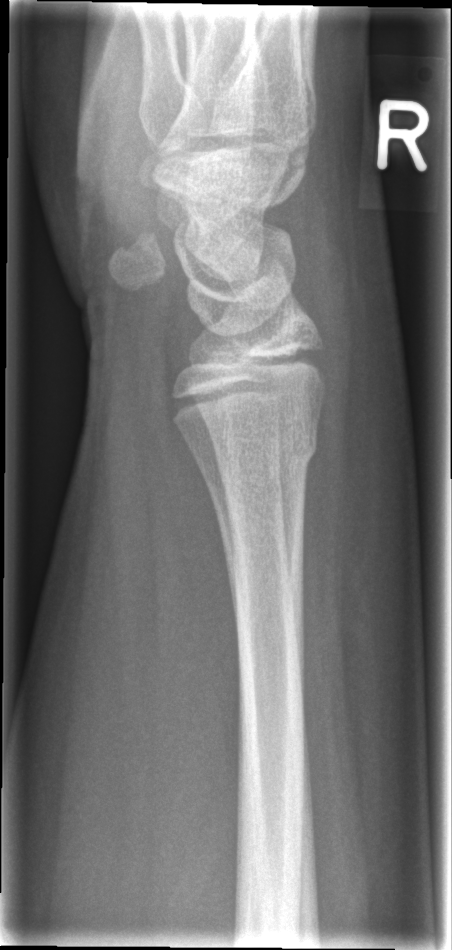
Lateral · right wrist plain film —
  ao: 23r-M/2.1
  fracture: 1 @ [x1=179, y1=413, x2=325, y2=485]